Right pediatric wrist radiograph, PA view, image width 83.4 mm, 579 by 940 pixels. 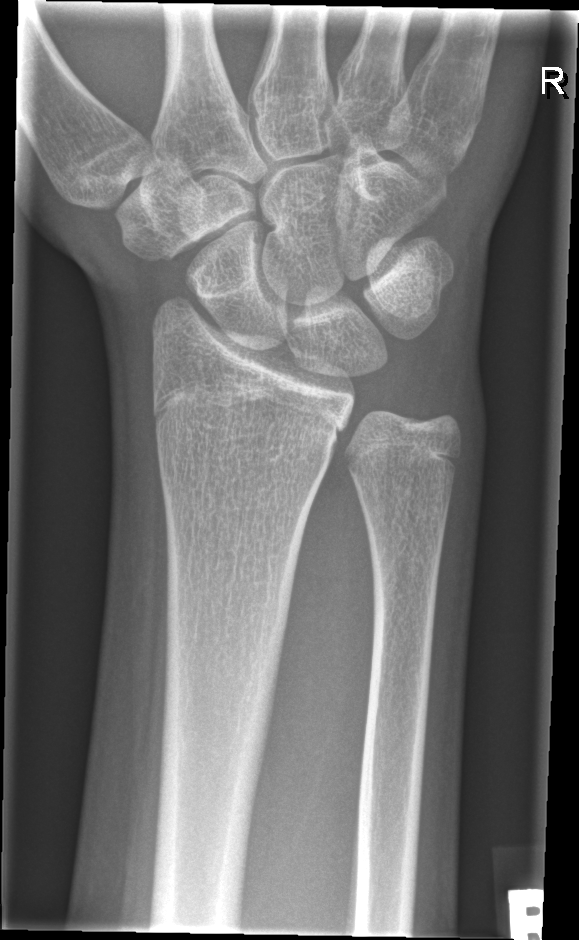
• No fracture annotation.